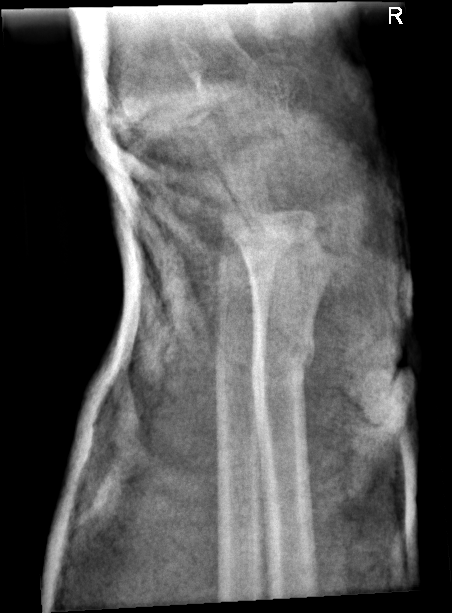 Lat projection | Rt plain radiograph of the wrist | 3.8y M | image 65.1 mm wide
{
  "_coords": "pixel coordinates, top-left origin, xyxy",
  "ao": "23-M/2.1",
  "fracture": "[x1=249, y1=324, x2=319, y2=396]"
}